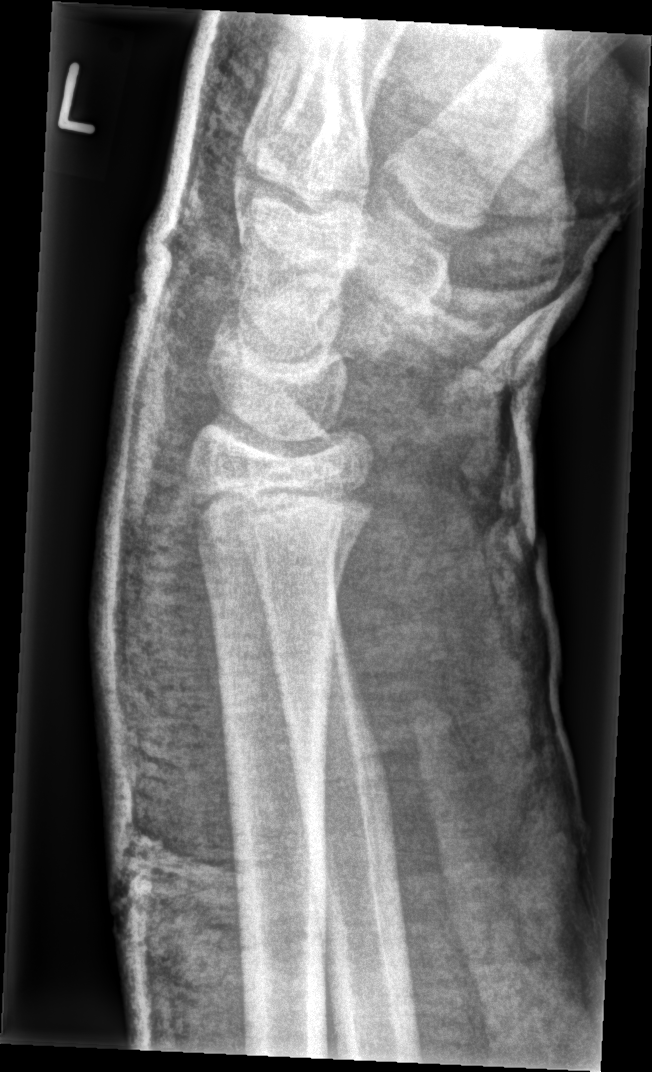 Left pediatric wrist radiograph · lateral
Fx: (187, 468, 376, 546)
AO classification: 23r-E/2.1; 23u-E/7